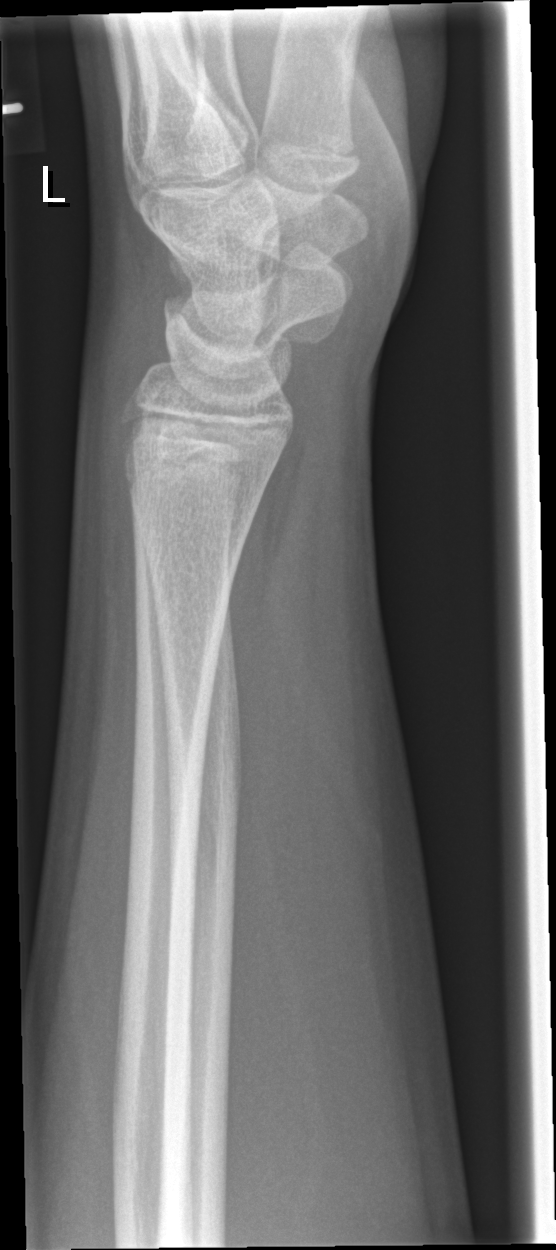

Lateral view; left wrist XR; index exam; detector: Siemens.
Q: Locate any fractures.
A: No Fx annotated